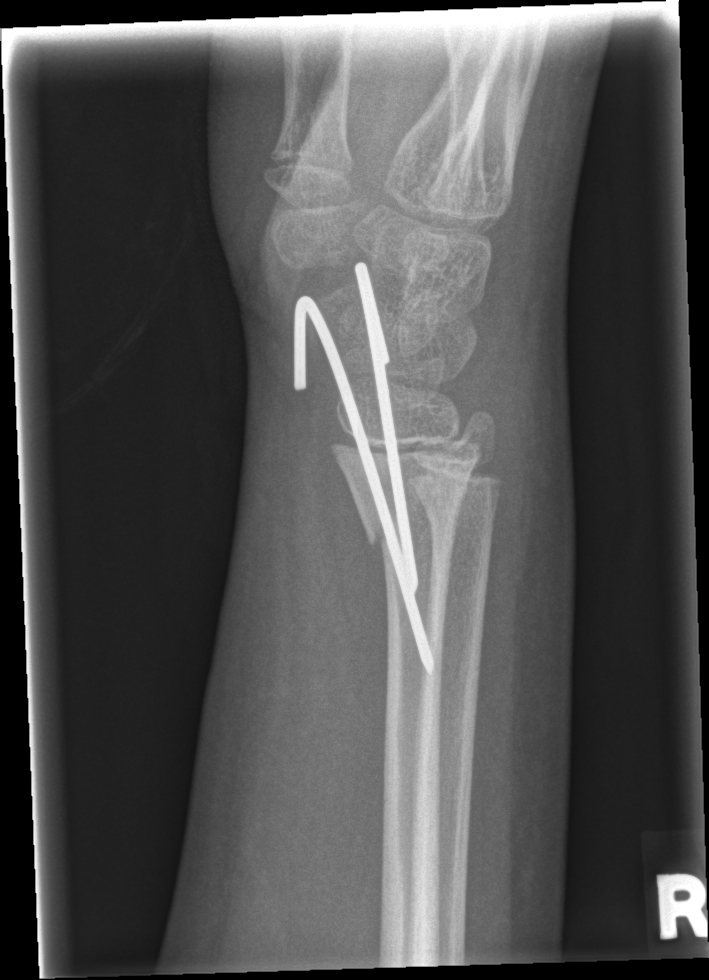

Lat view; right wrist plain film; follow-up study; 709 by 980 pixels.
One Fx at <356,492>-<464,560>. Metallic hardware: <292,256>-<436,676>.